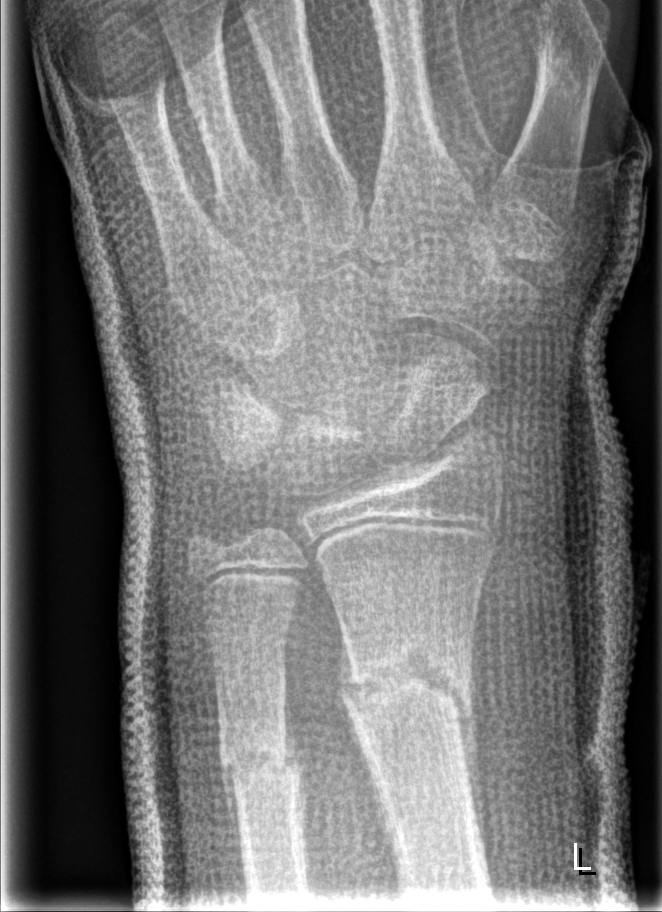
Left plain radiograph of the wrist | PA view | 13.2y M | in cast —
FINDINGS: AO code 23-M/3.1. Two bone fractures at bbox(337, 634, 477, 736); bbox(216, 721, 303, 802). Periosteal reaction: bbox(457, 618, 490, 879) bbox(220, 761, 245, 885) bbox(335, 617, 364, 704) bbox(284, 678, 302, 776).